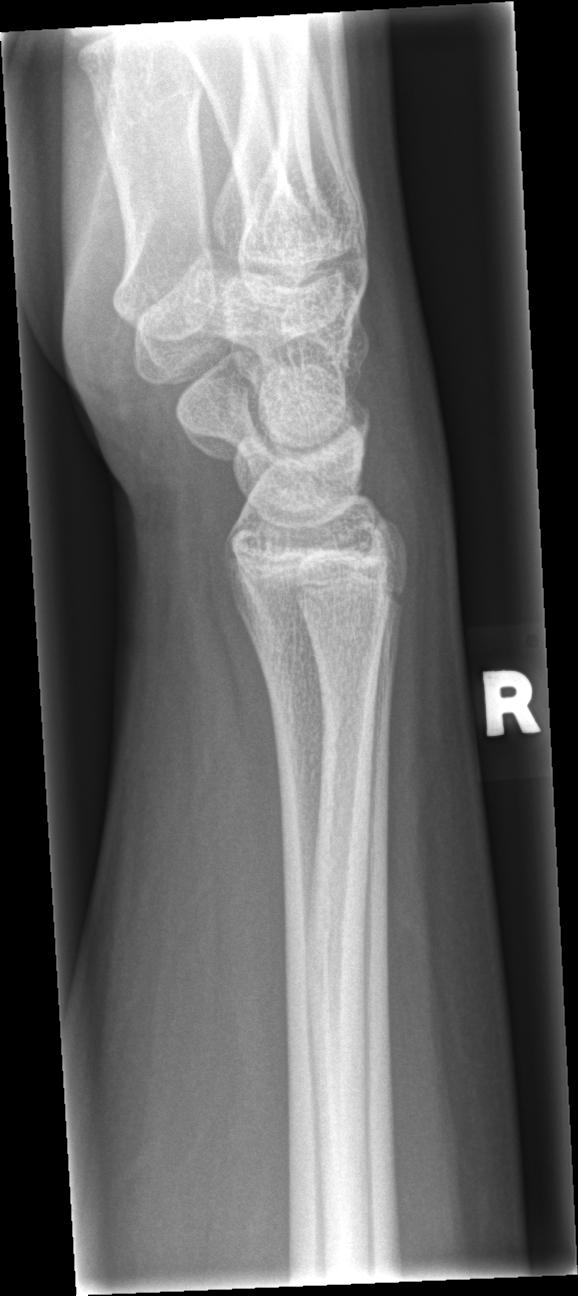

Right wrist X-ray; lateral; presentation radiograph
Q: Fracture present?
A: No fracture annotation